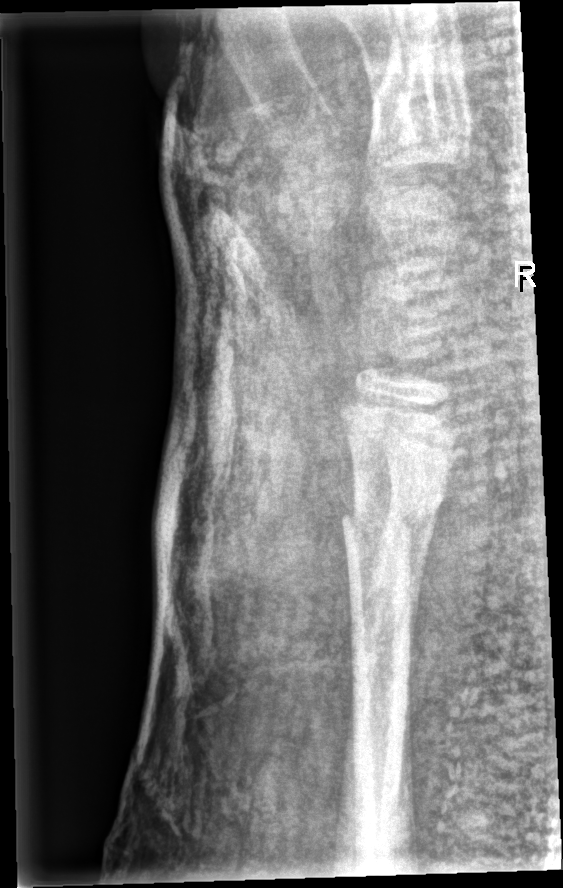

Right plain radiograph of the wrist; lateral view; pediatric patient (male, age 6.5); cast in situ; Siemens
Bone fracture: 1 @ bbox(340, 487, 442, 550)
AO/OTA: 23-M/3.1